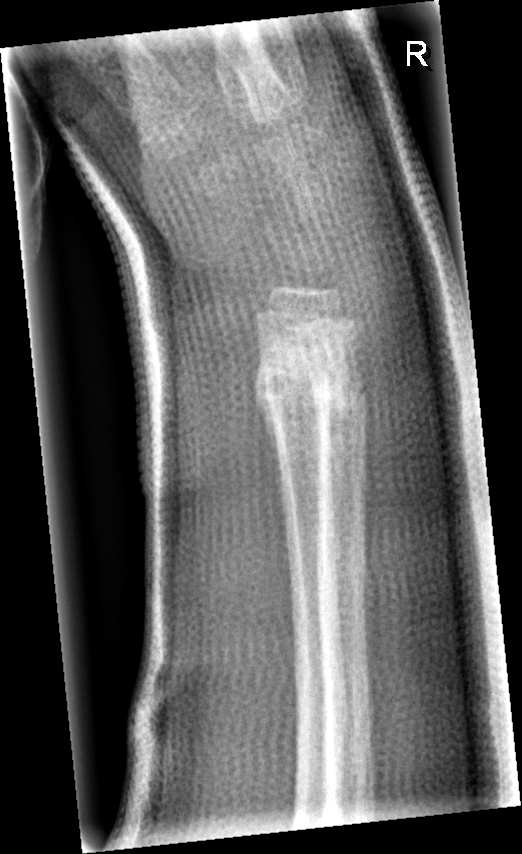

Right wrist XR | lat | cast in situ:
FINDINGS — (coordinates are [x1, y1, x2, y2] in image pixels) One bone fracture at bbox(251, 324, 355, 436).